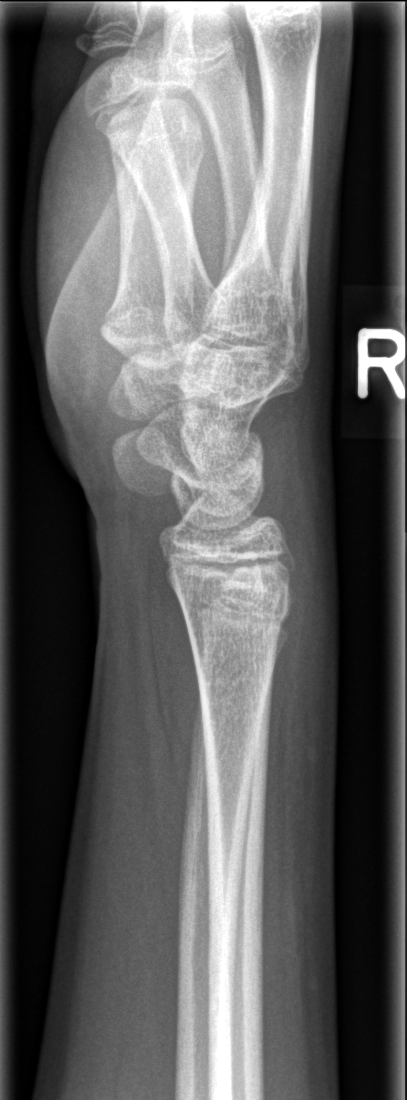
Right wrist plain radiograph of the wrist, lat view, girl, 13.3 yo, equivocal findings, image size 407x1100.
FINDINGS: No Fx annotated.